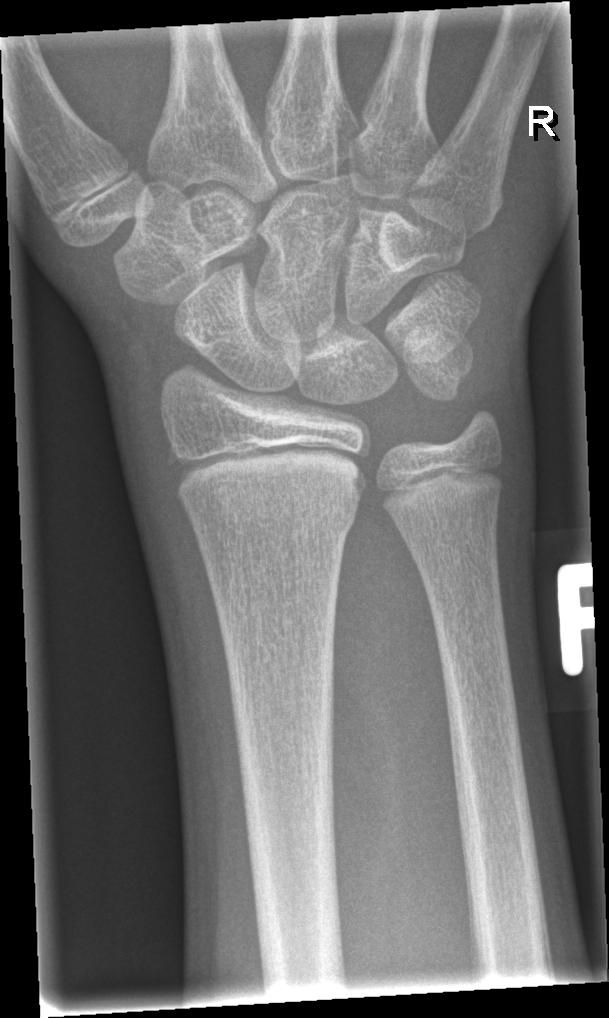
Right wrist XR, AP, index exam —
Q: Any fracture seen?
A: Fx present but not clearly seen in this view
Q: What is the AO/OTA classification?
A: AO code 23r-M/2.1